Left wrist radiograph · AP projection:
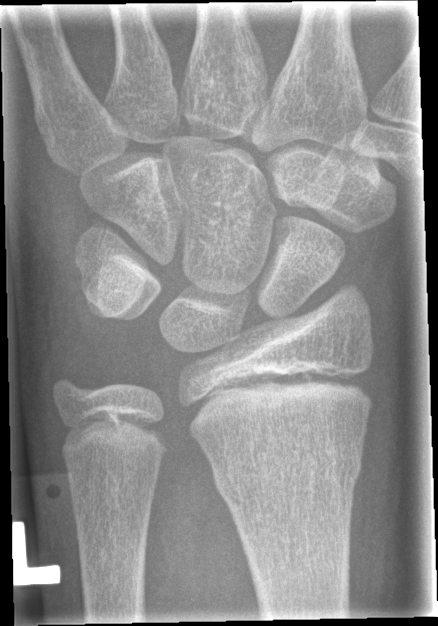 (pixel coordinates, top-left origin, xyxy)
AO classification = 23r-M/2.1
Bone fracture = 1 @ (left=211, top=434, right=367, bottom=508)